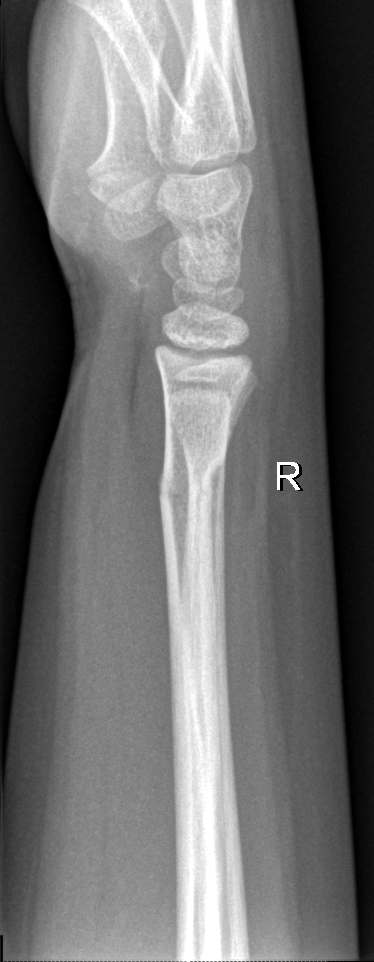
Right wrist radiograph | lateral | 7.8-year-old female
Pixel coordinates, top-left origin, xyxy. Fx — 156 449 230 509.